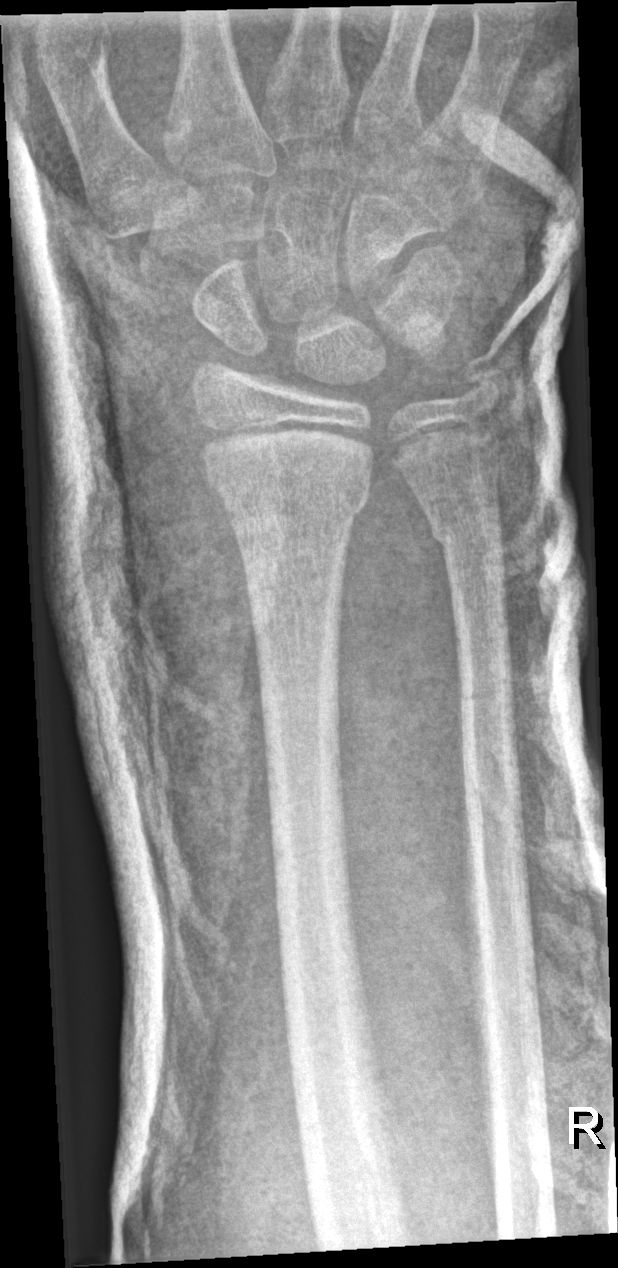

AP projection, right wrist X-ray, imaged through cast —
Q: AO code?
A: Fracture classified AO/OTA 23r-E/2.1; 23u-M/2.1
Q: Is there a fracture?
A: Bone fracture identified at bbox(206, 461, 372, 529); bbox(426, 511, 508, 566)